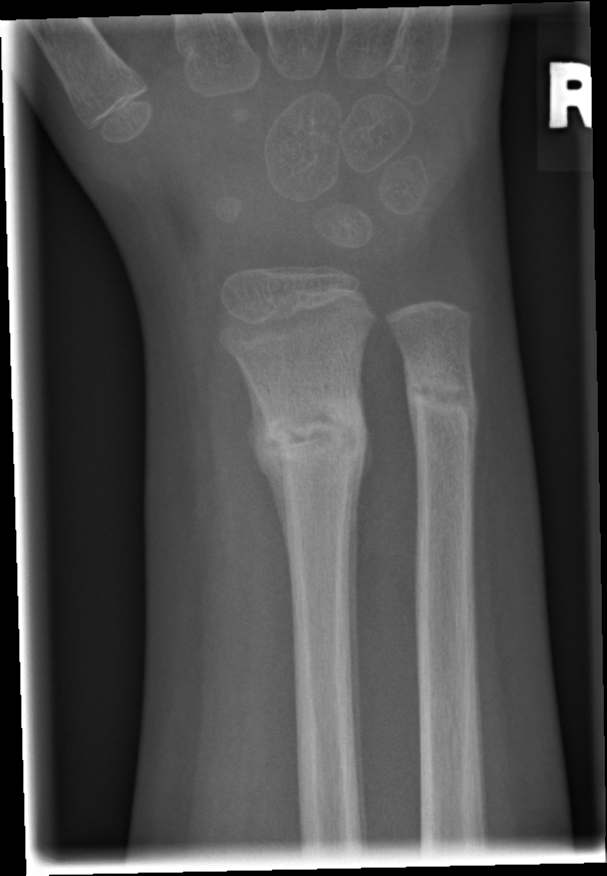
PA · R plain radiograph of the wrist · follow-up
{
  "_coords": "bounding boxes in image-pixel xyxy",
  "fracture": "2 @ (249, 382, 373, 498); (402, 355, 484, 445)",
  "ao": "23-M/3.1",
  "osteopenia": "present",
  "periostealreaction": "2 @ (239, 359, 291, 567); (357, 379, 373, 492)"
}